Left pediatric wrist radiograph; PA; 11.2y M.
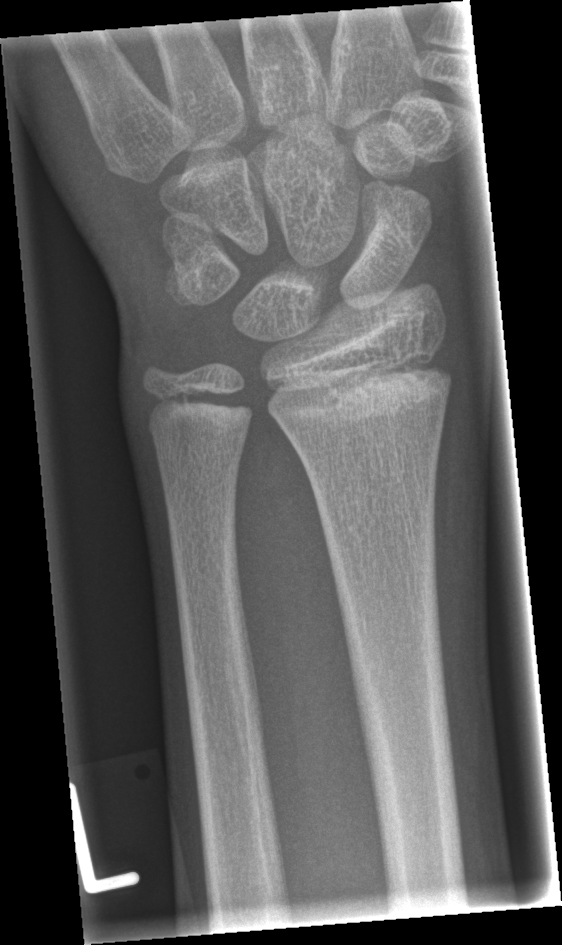 No fracture labeled.